Right wrist radiograph · lat view · age 11.4 y, male. 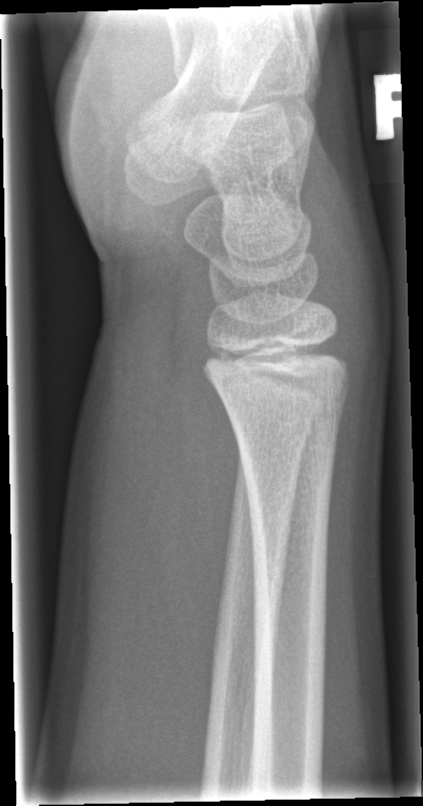
{
  "softtissue": "<67,282>-<247,784>, <306,142>-<387,373>",
  "fracture": "none labeled"
}